Right wrist radiograph, lat projection, presentation radiograph —

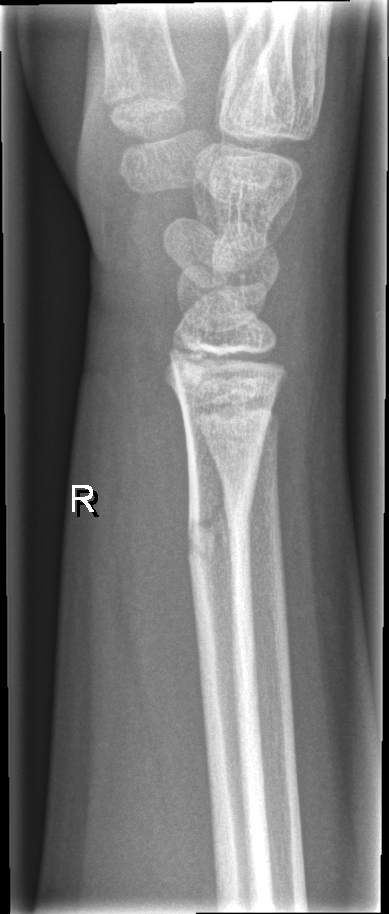 • Bounding boxes in image-pixel xyxy.
• AO/OTA classification: 23r-M/3.1.
• One fracture at 181,495,257,564.